Rt wrist X-ray · PA projection · 9.7y M · cast in situ: 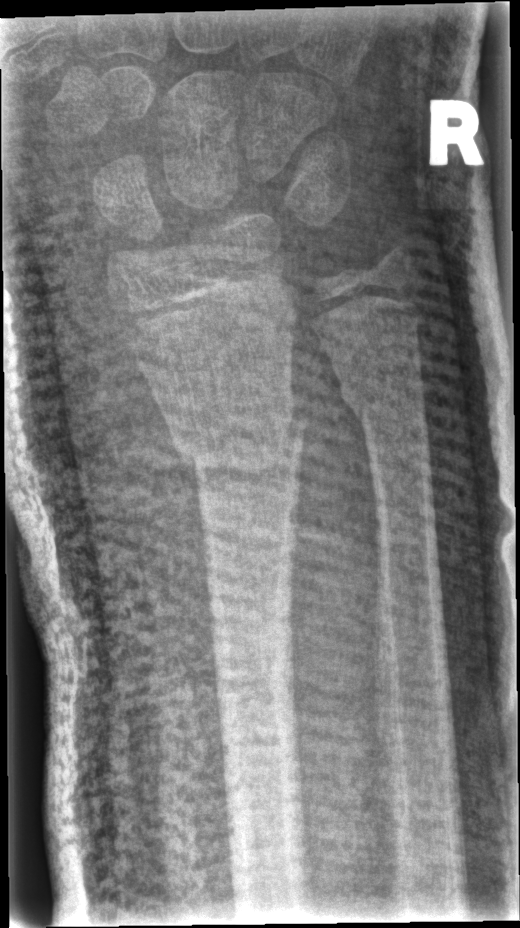 AO code 23r-M/3.1; 23u-M/2.1.
Fracture identified at <168,389>-<309,491> <336,376>-<430,426>.